Lt plain radiograph of the wrist; PA/AP view

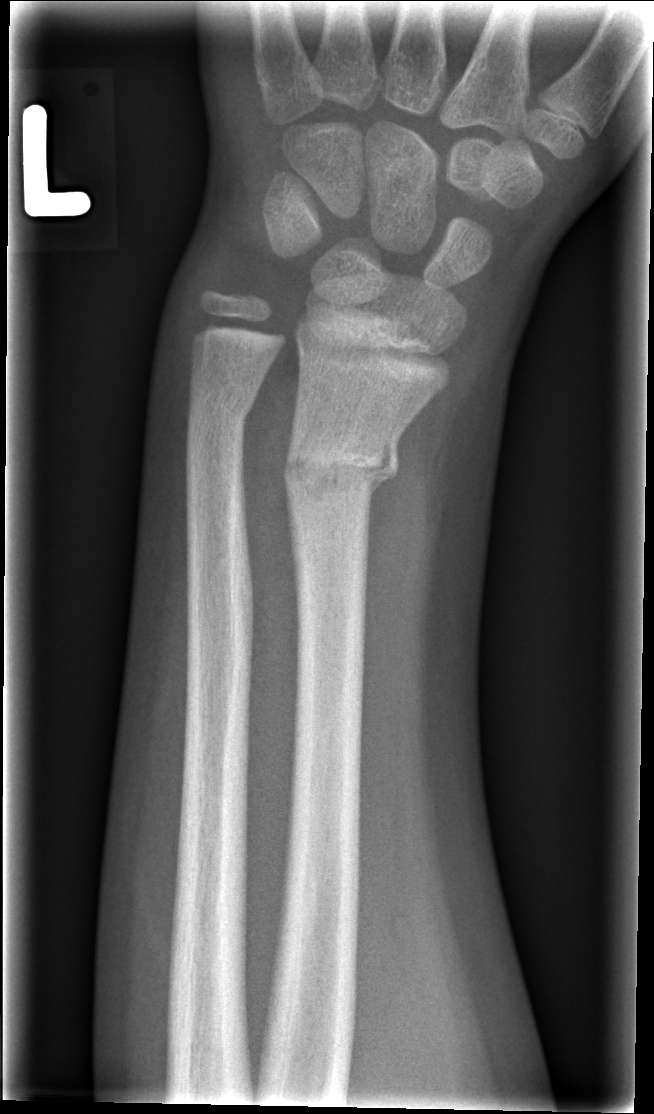

AO/OTA: 23-M/3.1
bone fracture: 2 @ (280, 423, 402, 506), (182, 375, 262, 447)